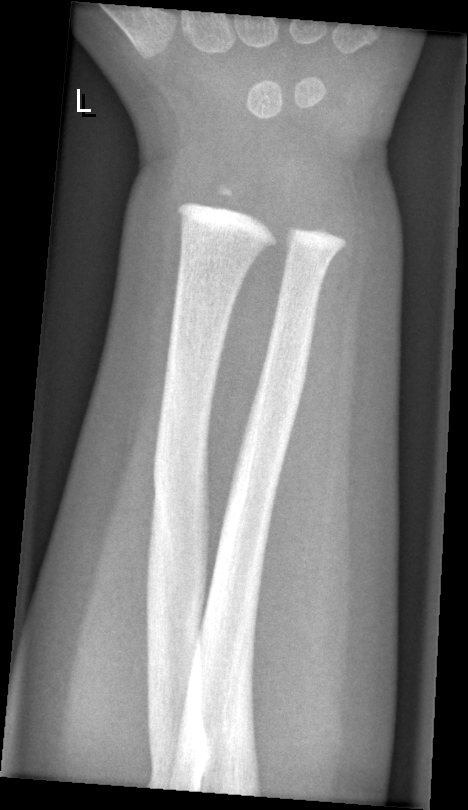

Left wrist XR; frontal projection; age 1.7 y, female:
Fracture: none labeled